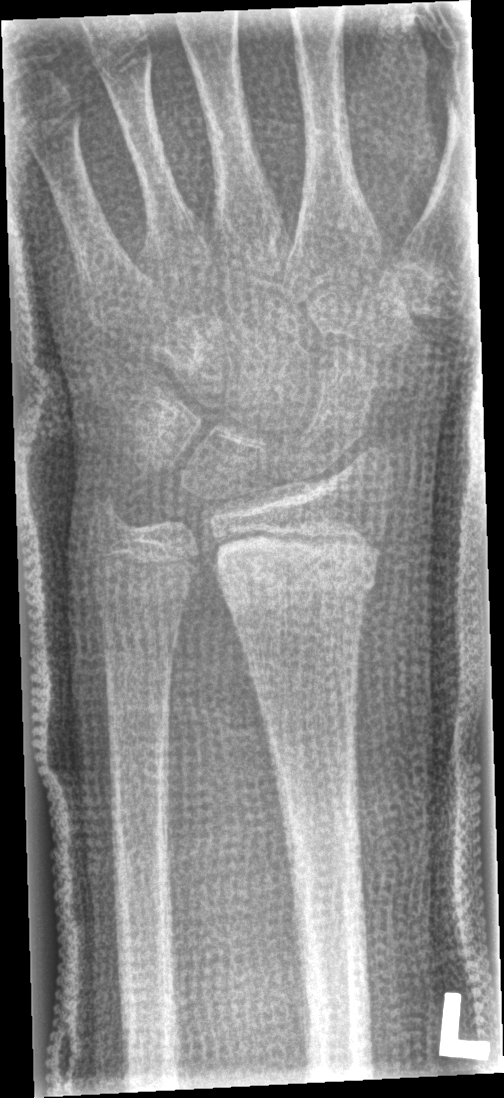 Frontal; L wrist XR; 12.1y F.
Pixel coordinates, top-left origin, xyxy.
AO/OTA classification: 23r-M/2.1.
One fracture at (218, 553, 380, 621).